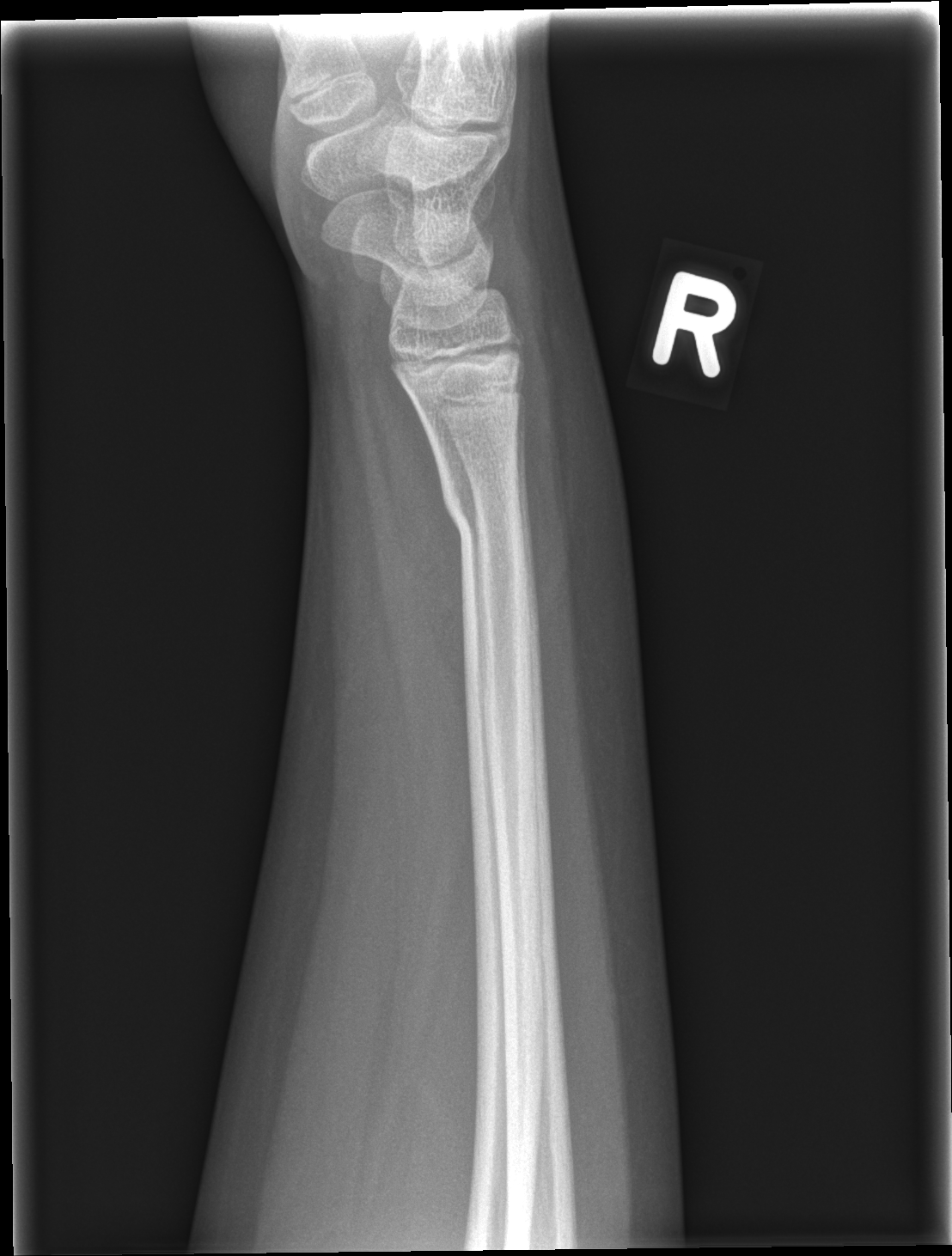 Right wrist plain film, lateral projection, 13-year-old male —
Q: Locate any fractures.
A: Fracture identified at (left=439, top=477, right=529, bottom=555)
Q: Is the pronator sign positive?
A: Pronator sign — (left=369, top=342, right=469, bottom=731)